Posteroanterior view, right wrist radiograph
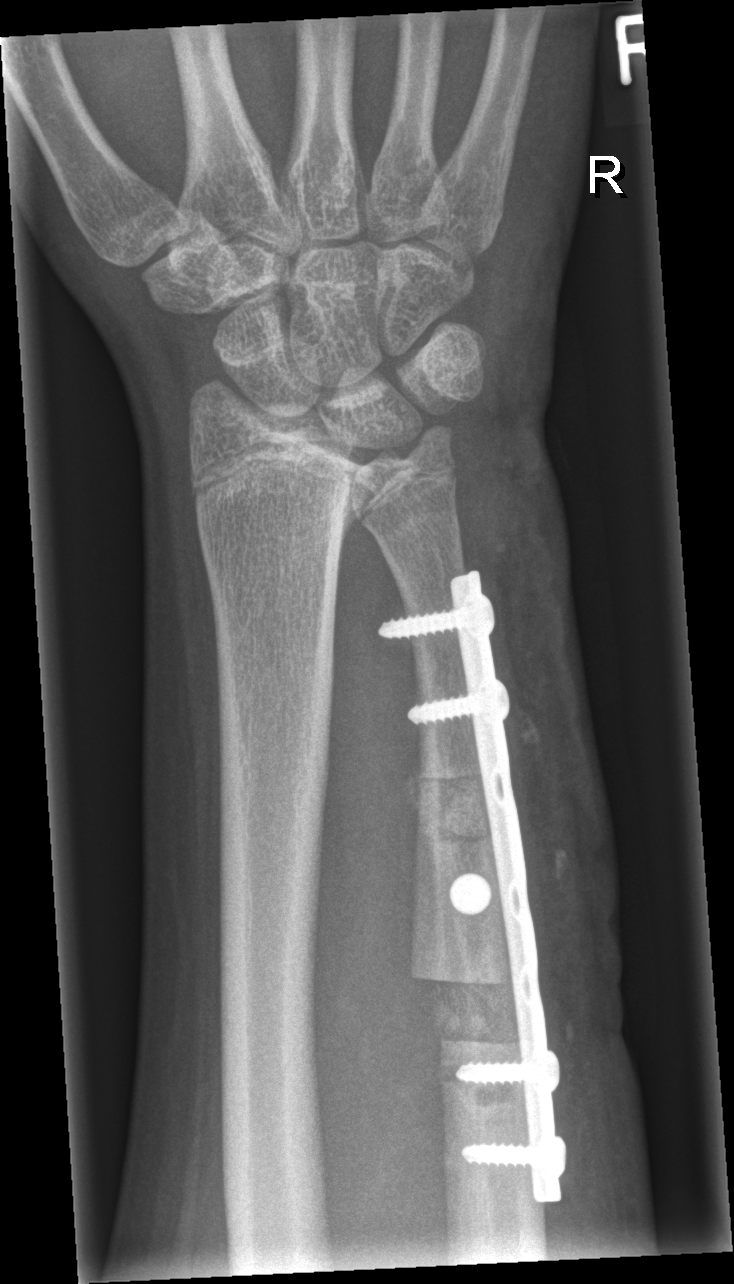 Metallic implant — [x1=380, y1=576, x2=565, y2=1205]. One soft-tissue swelling at [x1=460, y1=397, x2=635, y2=1151]. No fracture bounding box. Bone variants — [x1=403, y1=953, x2=533, y2=1104]; [x1=395, y1=754, x2=502, y2=859].